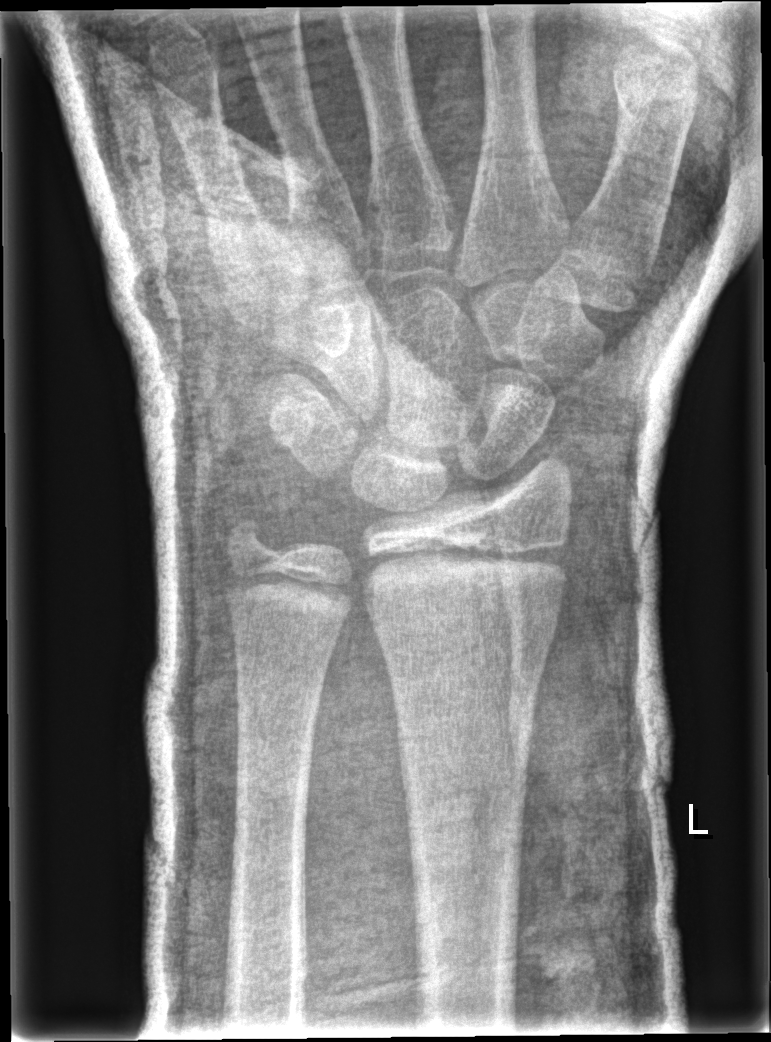
AP view · Lt wrist radiograph · 12.9-year-old boy · imaged through cast · 111.0 mm image width —
FINDINGS — One Fx at [220, 515, 283, 590]. AO/OTA classification: 23r-E/1; 23u-E/7.